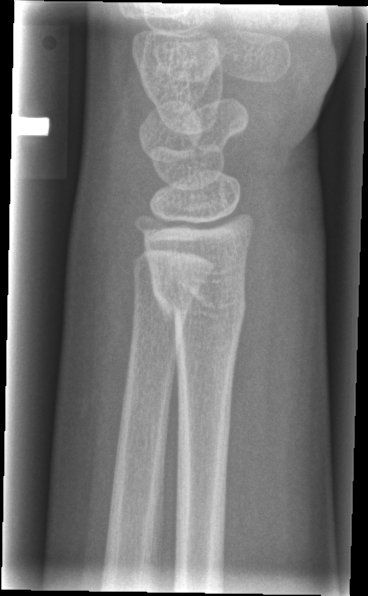
Lat projection, left wrist X-ray, 6-year-old girl:
Bounding boxes in image-pixel xyxy.
AO code 23r-M/2.1.
Bone fracture — [x1=150, y1=272, x2=249, y2=339].